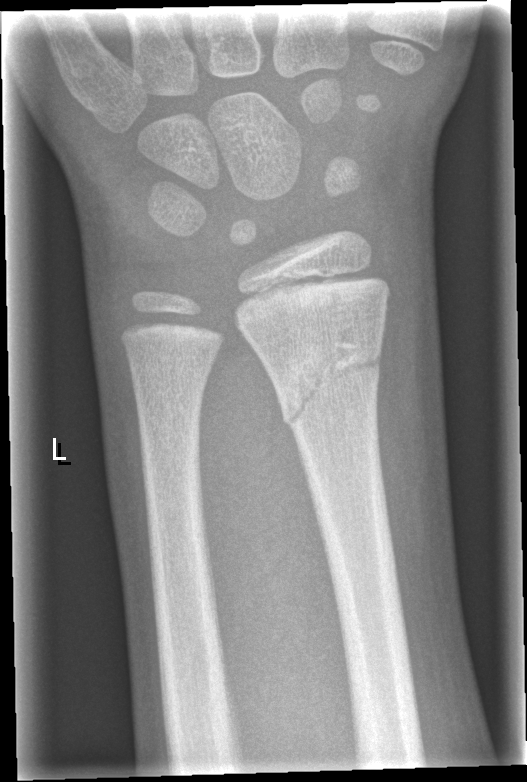

PA, Lt wrist XR, index exam, acquired on Siemens, 527x782 —
{"fracture": "<279,334>-<389,445>"}